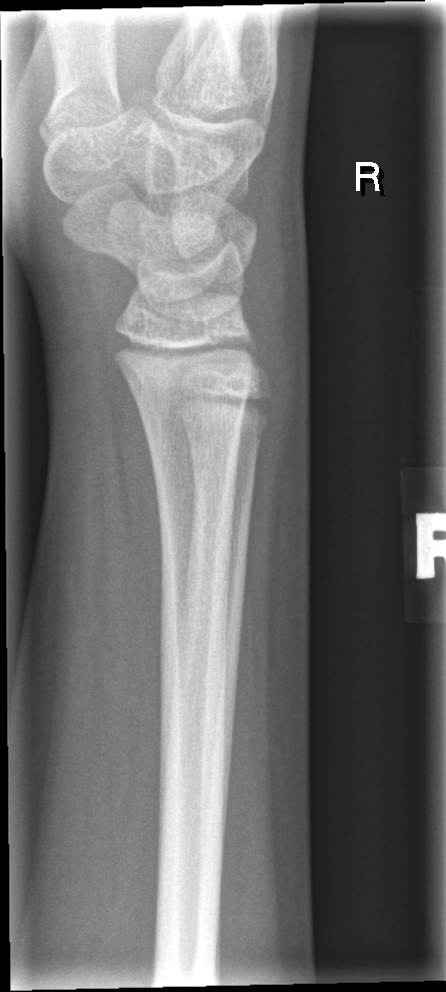

R pediatric wrist radiograph; lateral view; 10.7-year-old female; image size 446x992:
Fracture = none labeled